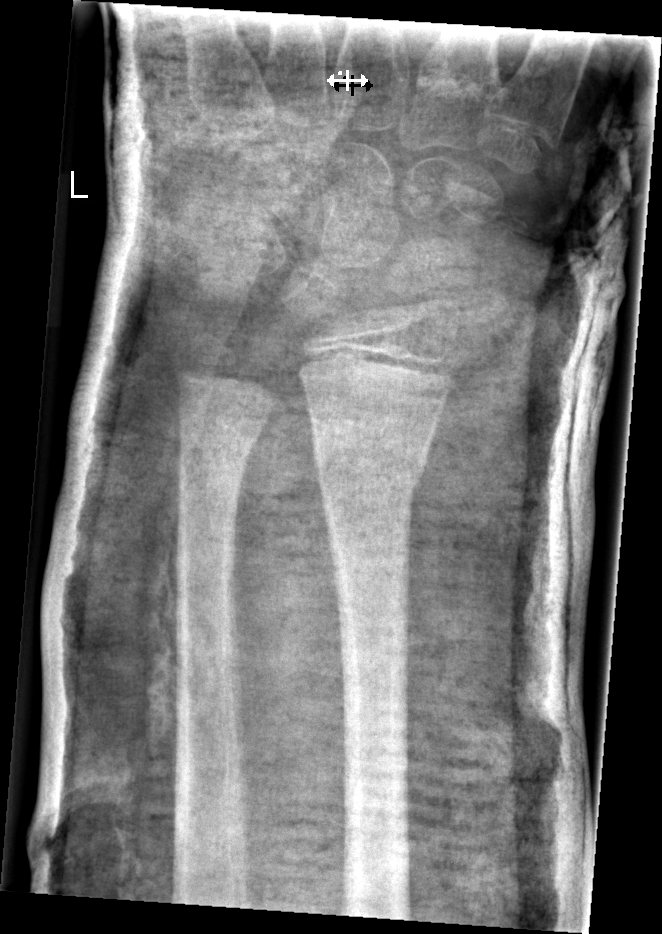 Lt wrist XR · PA/AP:
AO code 23r-M/3.1; 23u-M/2.1. Fx identified at 308,416,432,514
  173,412,268,491.